PA/AP view; L pediatric wrist radiograph — 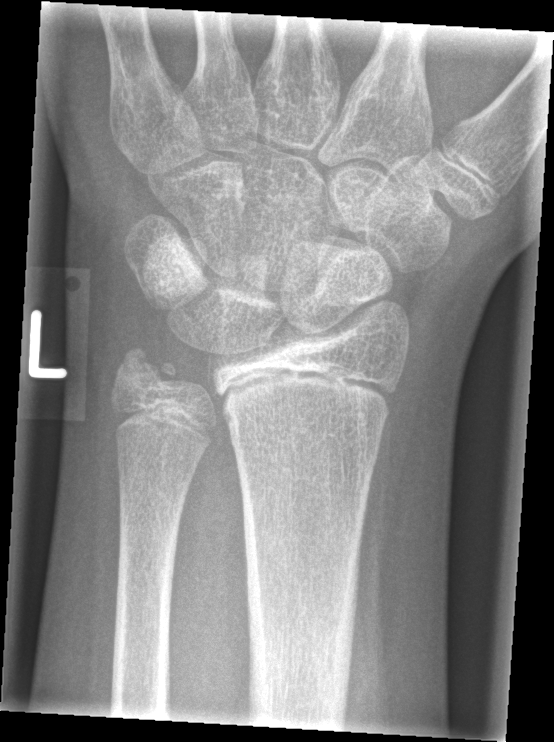
# bounding boxes in image-pixel xyxy
ao: 23u-E/7
fracture: 1 @ <115,344>-<180,389>